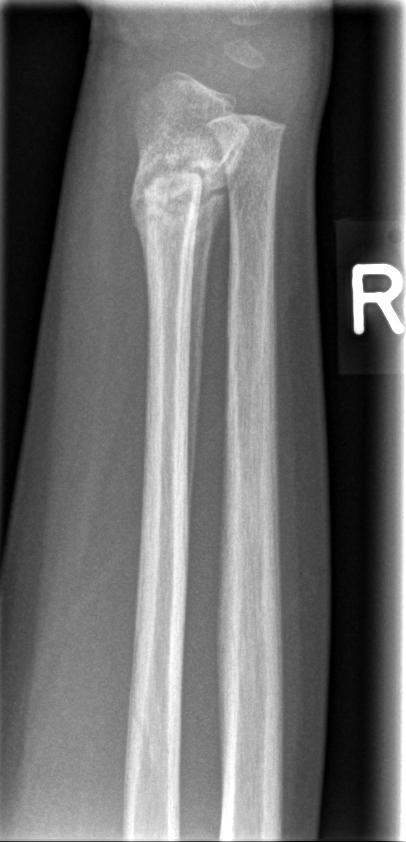
PA/AP view, Rt wrist plain film, 6-year-old boy, acquired on Siemens.
Periosteal thickening: 185 162 225 543
Fracture: 125 140 236 229
Osteopenia: present